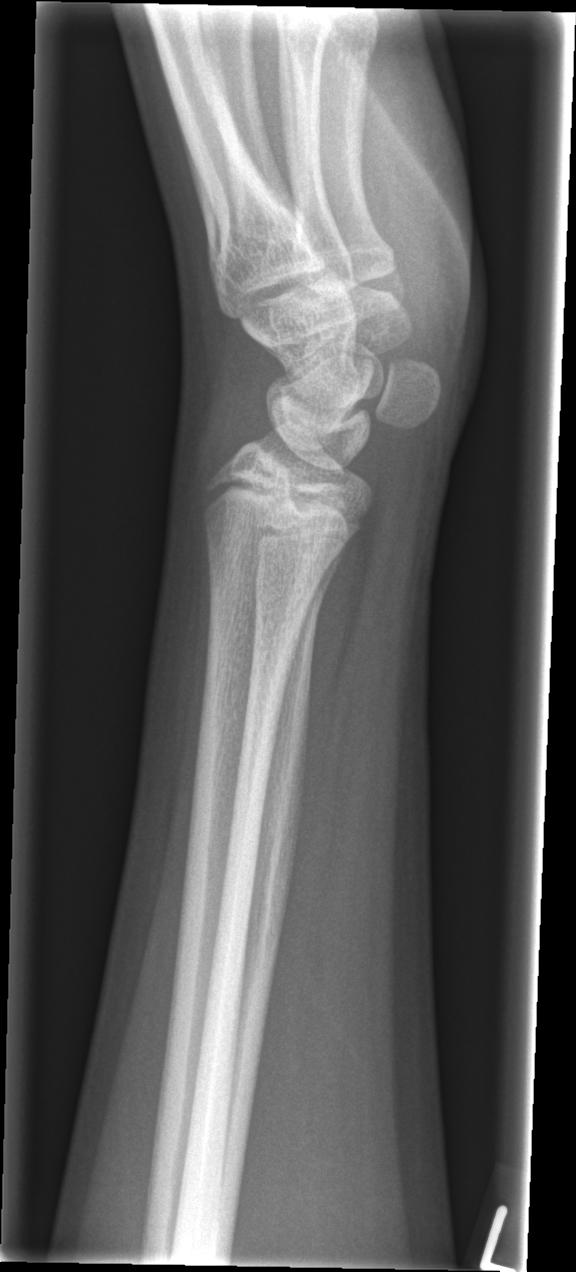

Lateral projection; left wrist plain film; age 13.3 y, female
No fracture labeled.